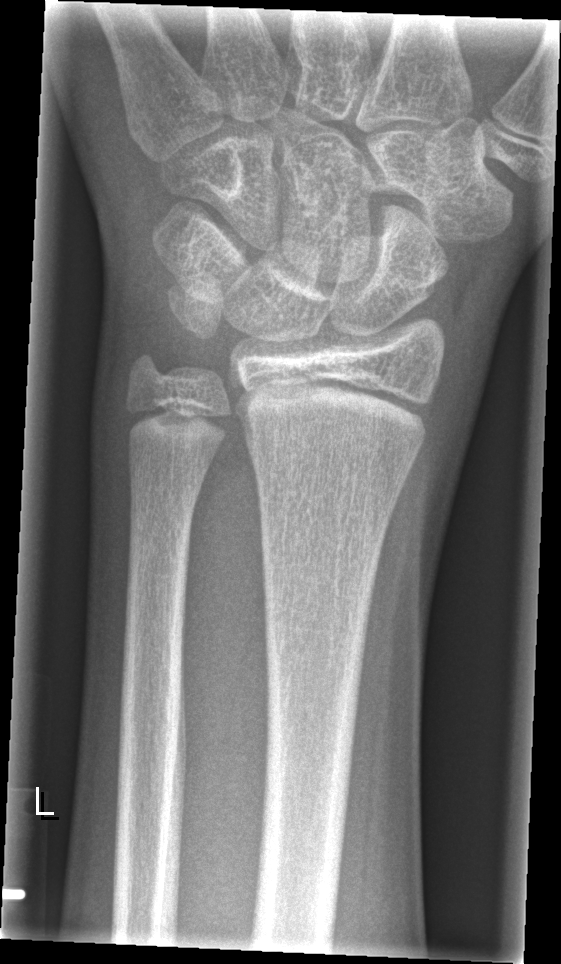 AP, left pediatric wrist radiograph, index exam:
* Fracture classified AO/OTA 23r-M/2.1.
* Fracture: present but not clearly seen in this view.